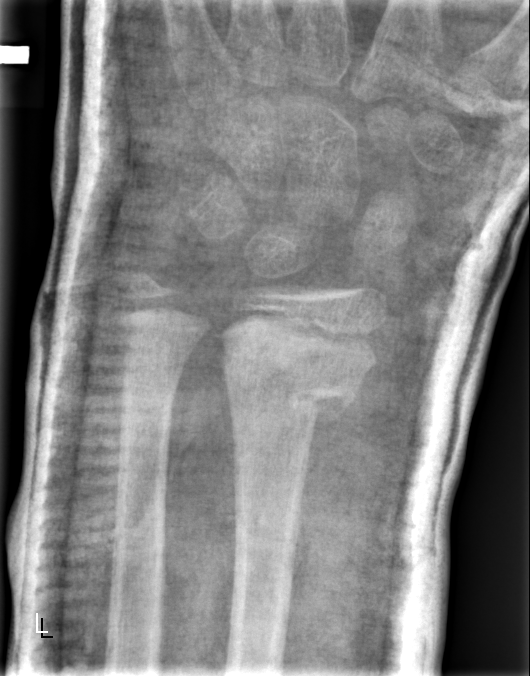
Posteroanterior view | Lt wrist X-ray | cast in situ
(coordinates are [x1, y1, x2, y2] in image pixels)
AO code = 23r-M/3.1; 23u-M/2.1
Fx = 1 @ (216, 344, 363, 438)